Posteroanterior view | left wrist plain radiograph of the wrist | age 12.4 y, girl: 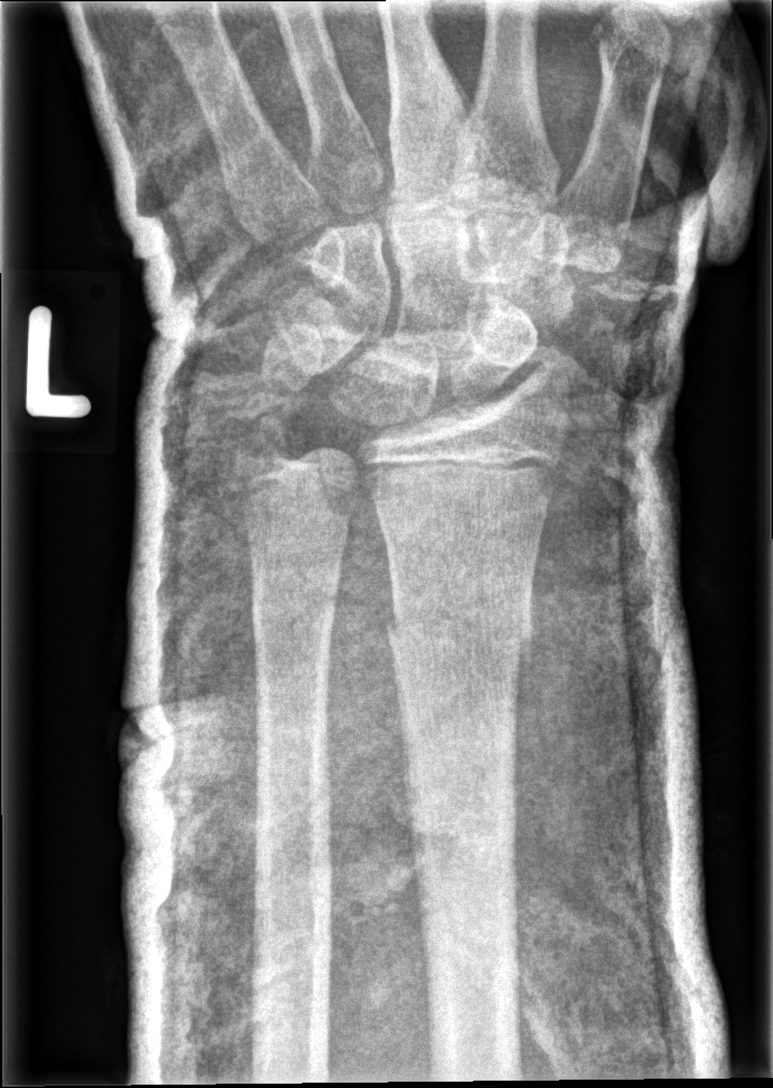

Findings: Fx identified at (left=380, top=596, right=537, bottom=676). Fracture classified AO/OTA 23r-M/3.1.